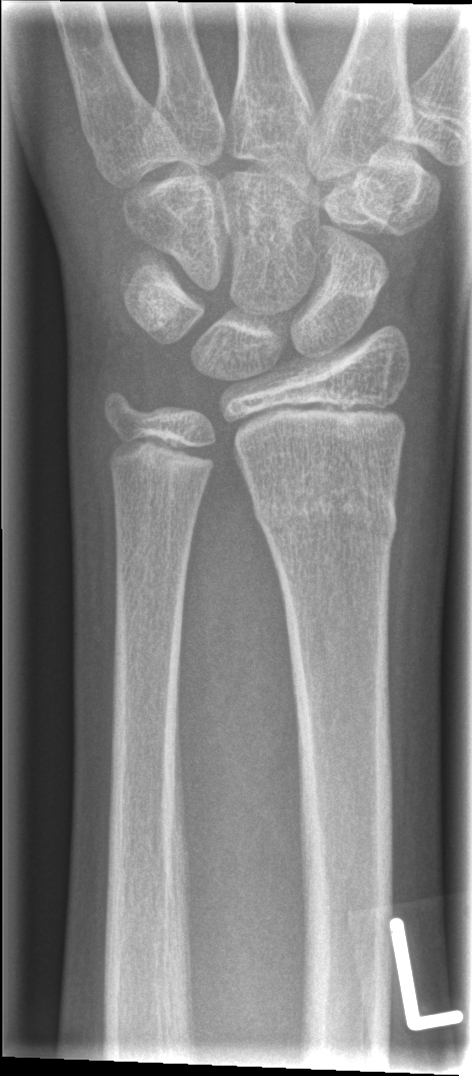

L plain radiograph of the wrist, posteroanterior view, pediatric patient (boy, age 12.6) —
Fracture classified AO/OTA 23r-M/2.1; 23-E/7.
Two fractures at 247 469 402 551 | 96 378 158 431.